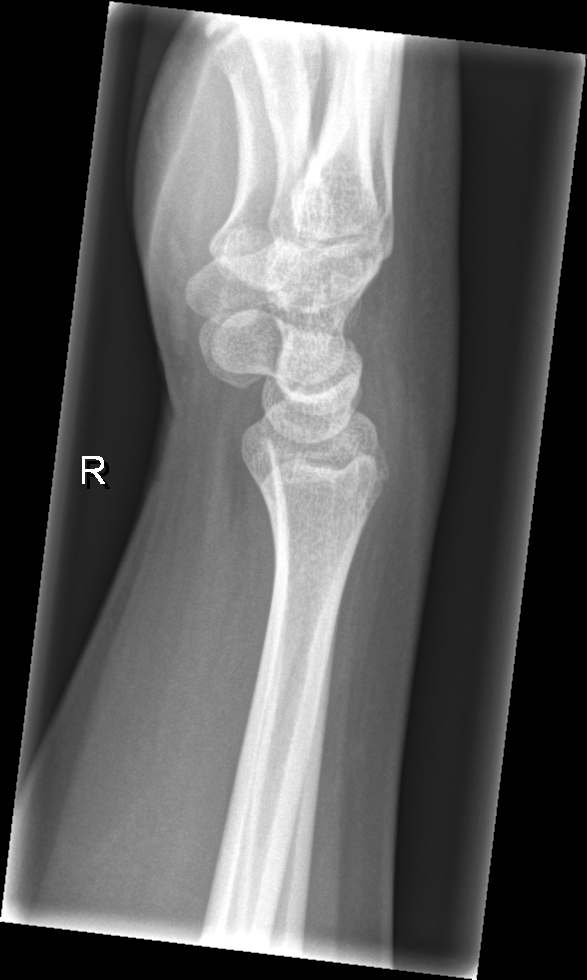

R plain radiograph of the wrist, lat, detector: Siemens.
Q: Locate any fractures.
A: No fracture bounding box